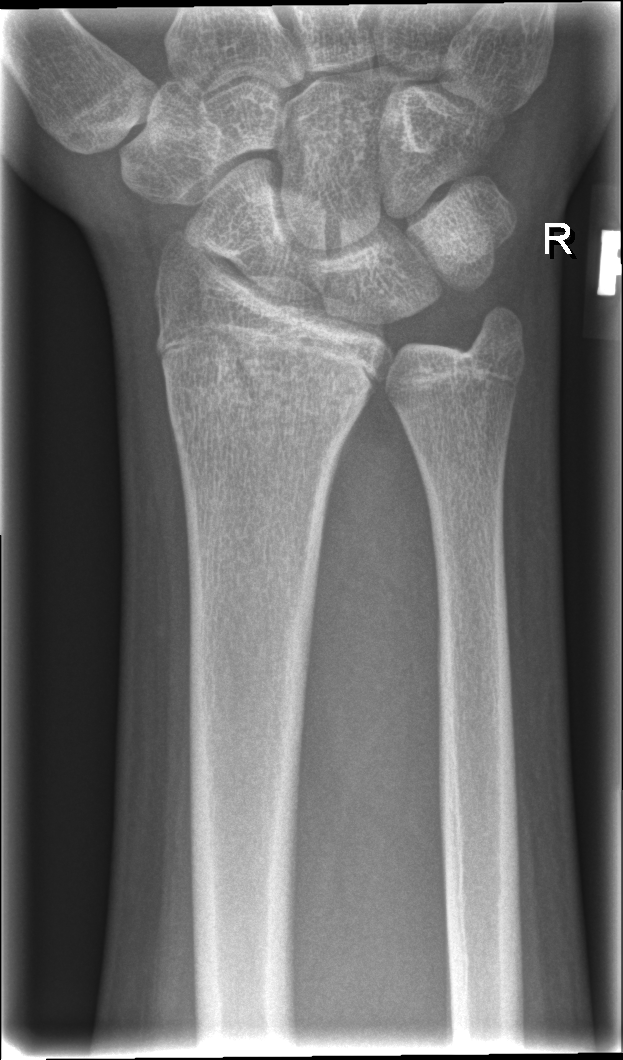

Rt wrist radiograph · AP view · age 16.7 y, boy · detector: Siemens · 623x1060 —
Q: What is the AO/OTA classification?
A: AO/OTA classification: 23r-M/3.1
Q: Fracture present?
A: Fx — (157, 333, 368, 449)